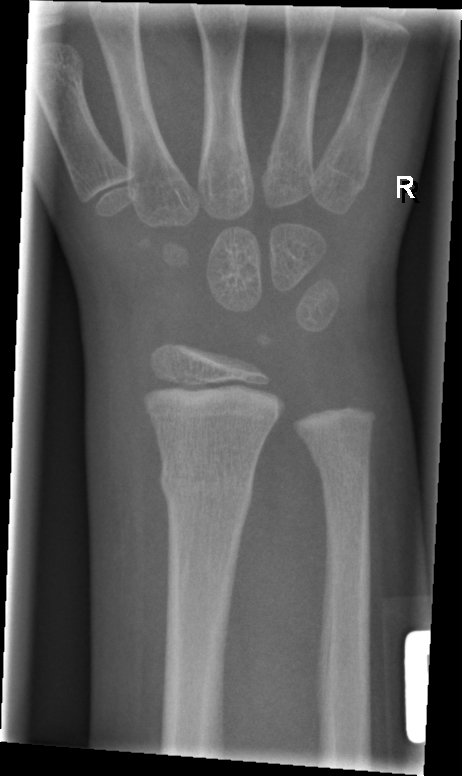 AP | Rt wrist X-ray | age 5.9 y, girl.
(coordinates are [x1, y1, x2, y2] in image pixels)
AO/OTA: 23-M/2.1
bone fracture: 2 @ (157, 452, 259, 522), (306, 430, 376, 485)